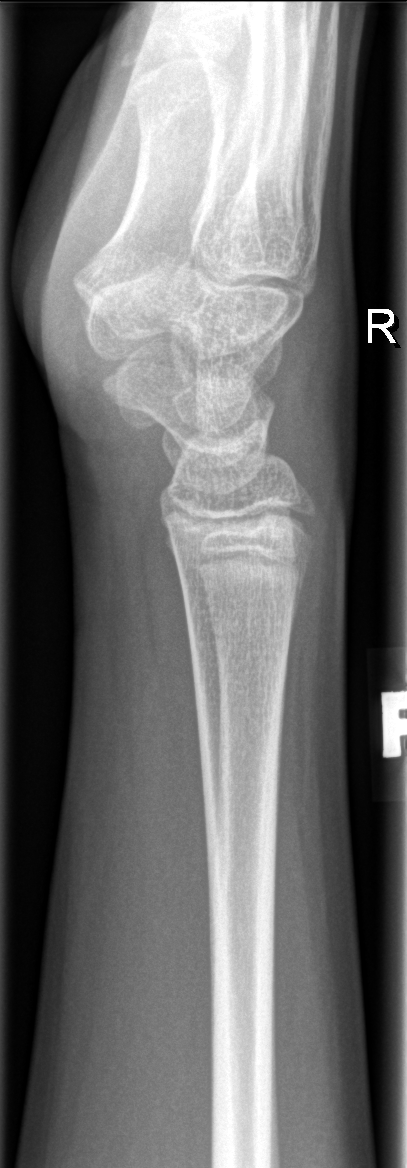
Right wrist plain film; lateral view; 11.7-year-old girl; 407x1168
Fracture = none labeled